Right wrist plain film · lat view · 11.7y F.

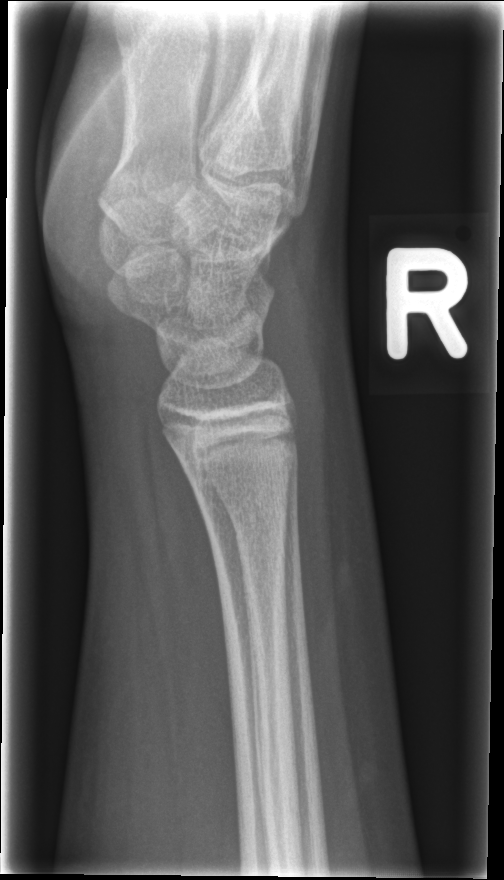
FINDINGS: No fracture labeled.